Left wrist radiograph, lateral projection, follow-up study, imaged through cast
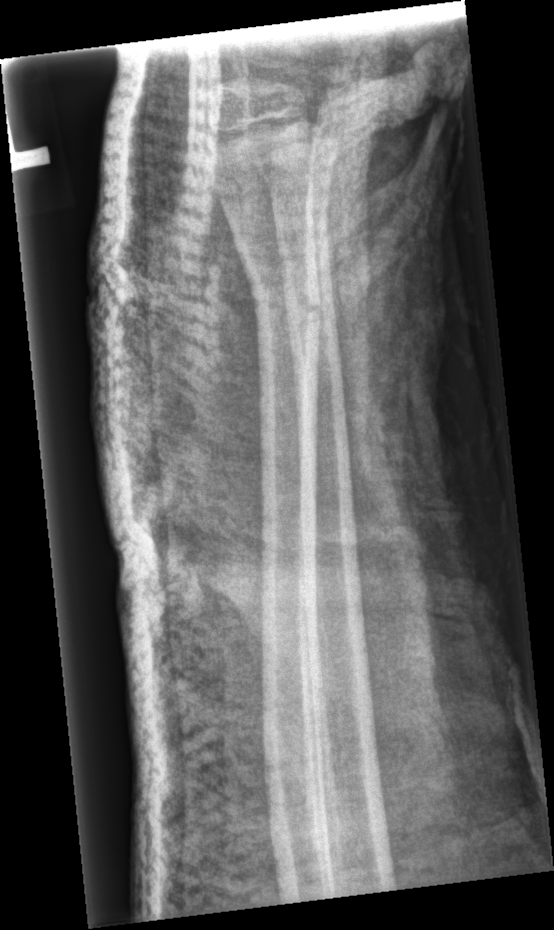
Findings: (pixel coordinates, top-left origin, xyxy) Bone fracture — [250, 283, 325, 336].